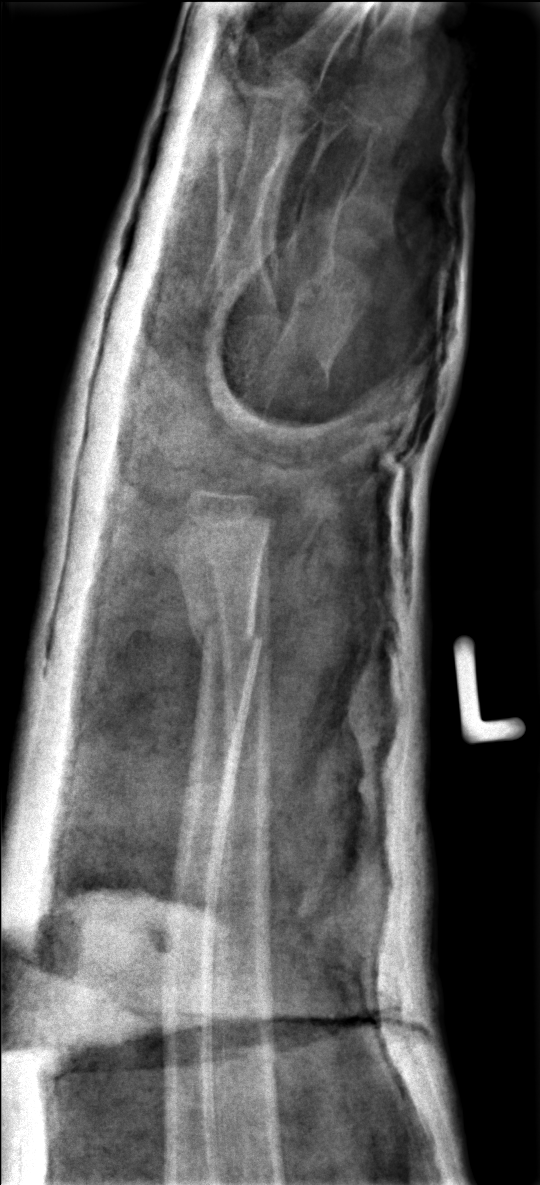 L wrist X-ray; lateral view; pediatric patient (boy, age 5.1):
One bone fracture at (187, 606, 266, 670).